Lateral view; left wrist radiograph; 13.5-year-old boy.
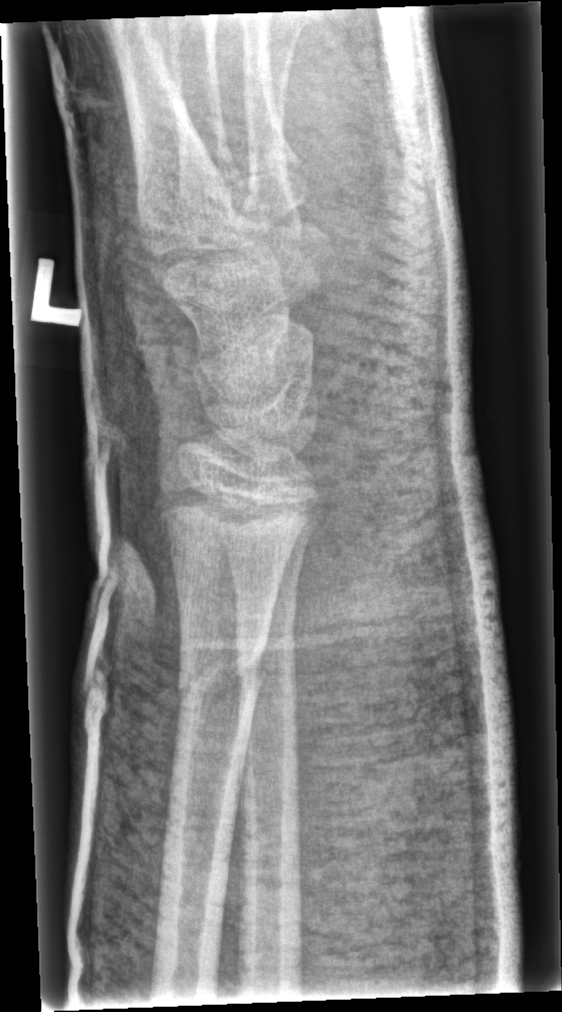

Q: Fracture present?
A: One bone fracture at (left=173, top=635, right=270, bottom=709)
Q: AO code?
A: Fracture classified AO/OTA 23r-M/3.1; 23u-M/2.1